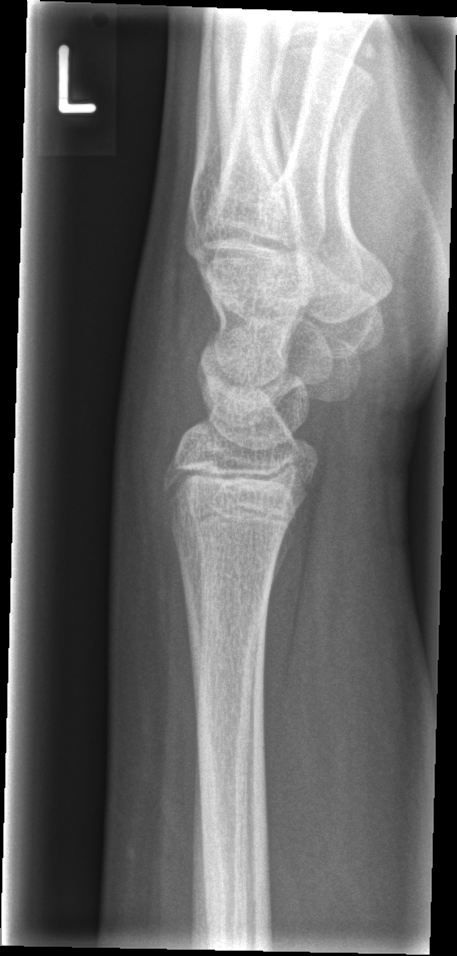

L wrist plain film; lat projection.
* No fracture annotation.